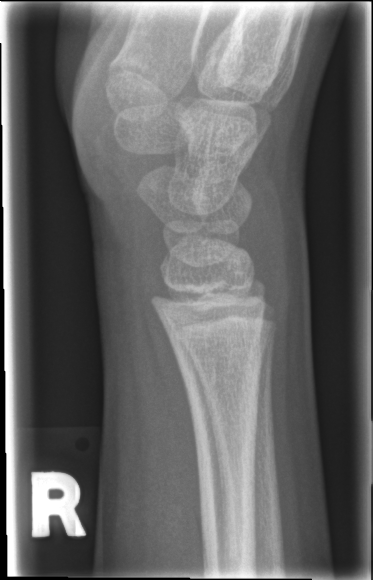 Rt plain radiograph of the wrist · lat projection · initial study · acquired on Siemens.
bone fracture: none labeled